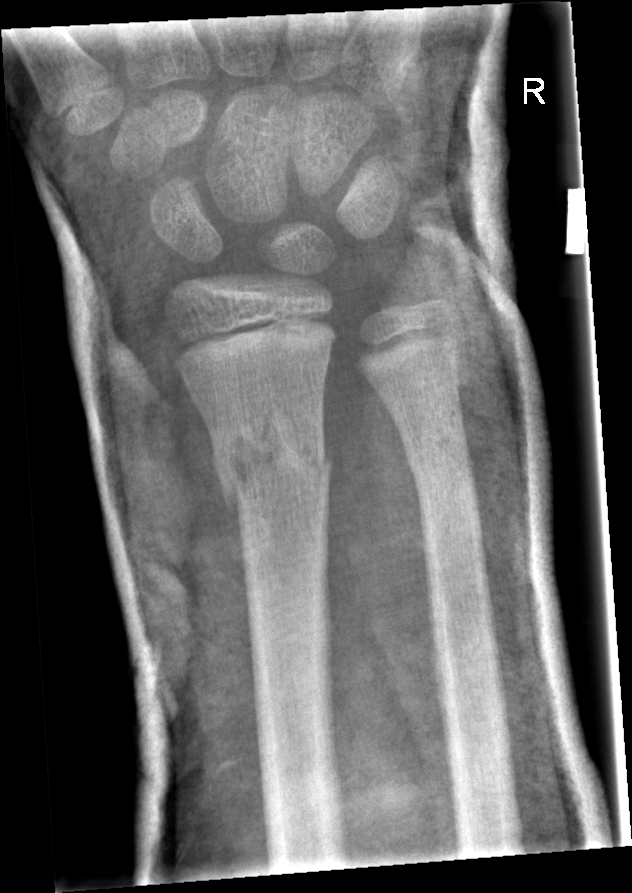
PA view, right wrist X-ray, boy, 7.7 yo:
(pixel coordinates, top-left origin, xyxy)
AO code: 23r-M/3.1; 23u-M/2.1
fracture: 2 @ [208, 399, 338, 502] [403, 419, 476, 493]